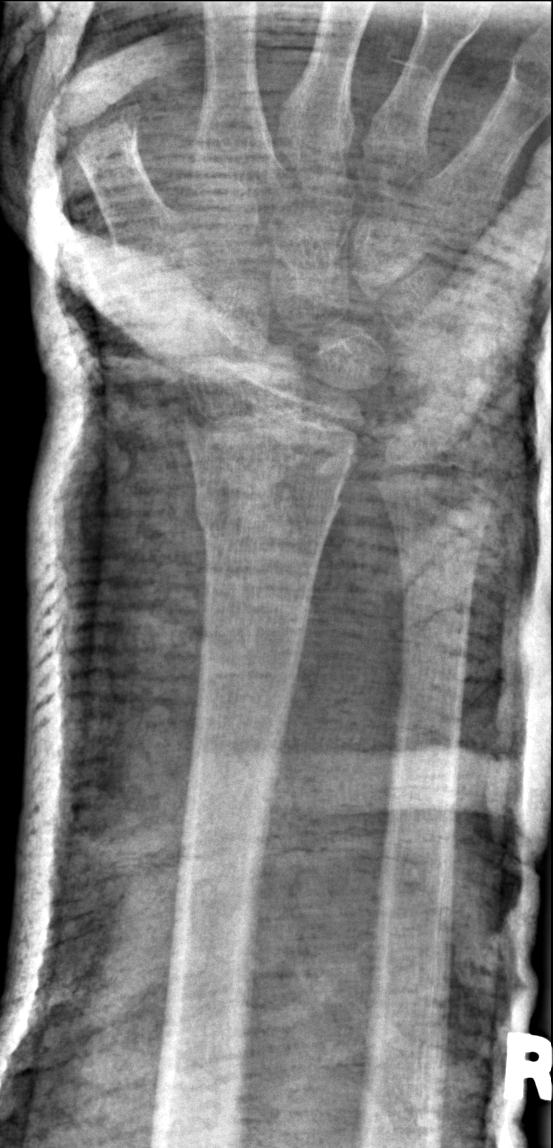
Right wrist X-ray · PA view
(bounding boxes in image-pixel xyxy)
Q: What is the AO/OTA classification?
A: Fracture classified AO/OTA 23r-M/3.1
Q: Is there a fracture?
A: Fracture identified at (188, 469, 347, 544)